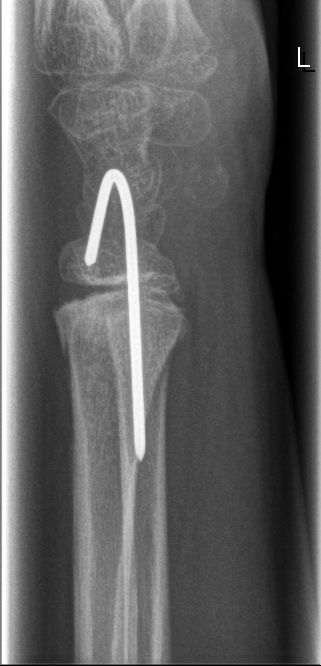 Lat; Lt wrist X-ray; pediatric patient (girl, age 8.5).
(pixel coordinates, top-left origin, xyxy)
Fx: 1 @ bbox(46, 276, 193, 364)
AO classification: 23r-E/2.1; 23u-M/2.1
Osteopenia: present
Metallic implant: 1 @ bbox(81, 167, 148, 464)